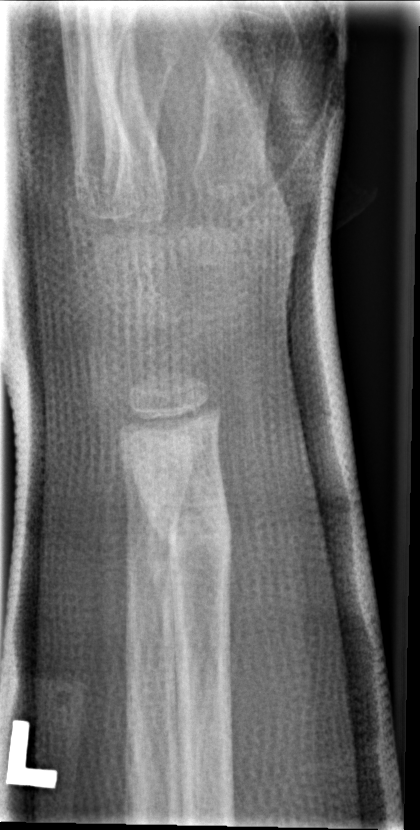

Left wrist plain film | lateral view.
FINDINGS — Fx: (left=134, top=478, right=236, bottom=571). AO code 23-M/2.1. Periosteal reaction — (left=137, top=492, right=186, bottom=740).